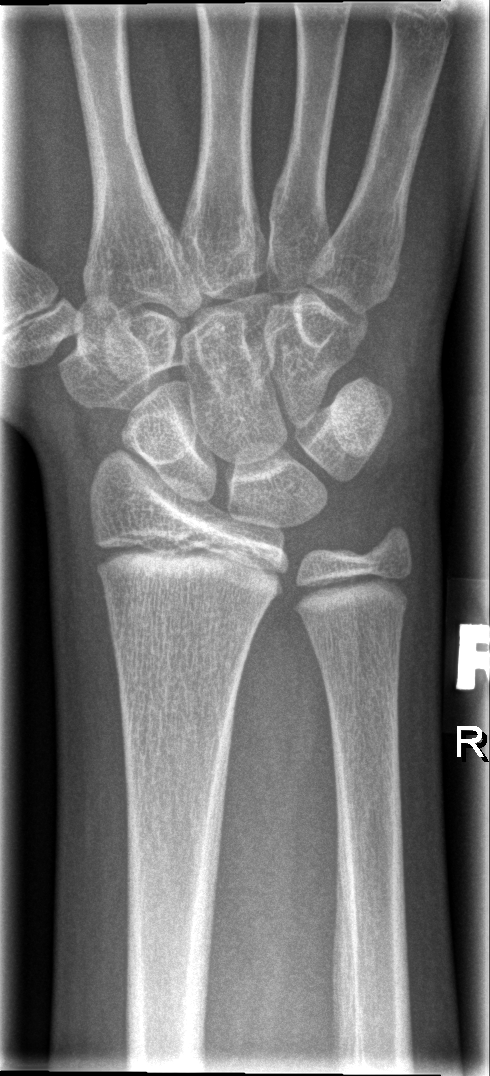

Frontal view; Rt pediatric wrist radiograph; pediatric patient (female, age 10.7); presentation radiograph; 70.6 mm image width; 490 by 1076 pixels
Q: Locate any fractures.
A: Fx: none